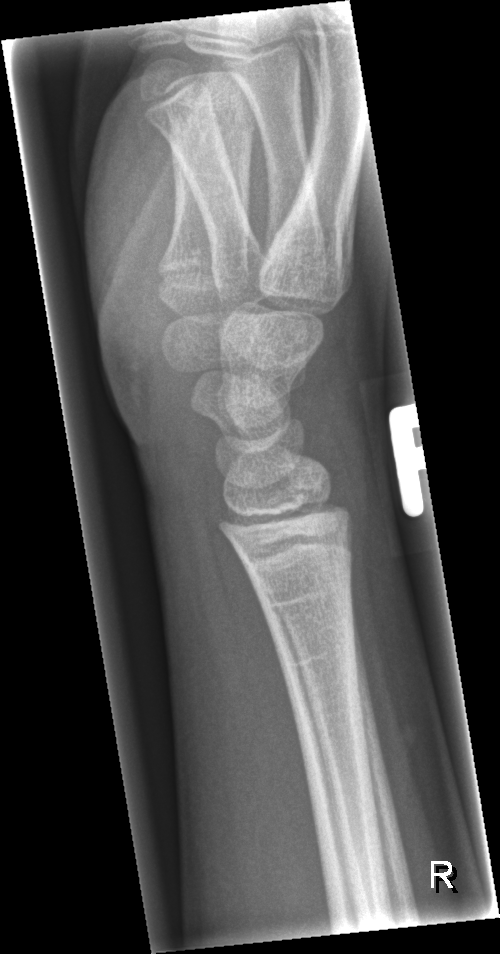
Right plain radiograph of the wrist · lateral view · 8.9y M · presentation radiograph · detector: Siemens
fracture: none labeled